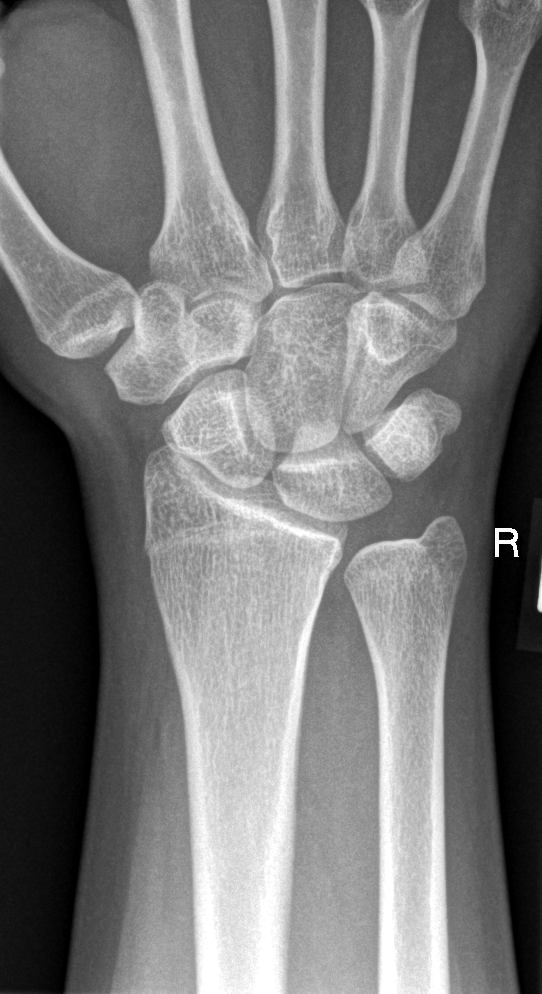

Rt wrist X-ray, frontal projection, 16.2y F, image width 78.0 mm —
{
  "fracture": "none labeled"
}